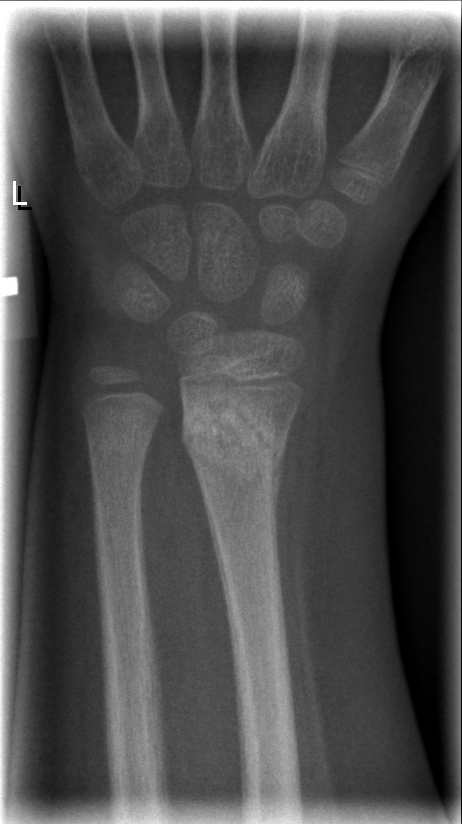
Frontal, Lt wrist radiograph, female, 6.4 yo
Fx identified at [x1=179, y1=392, x2=287, y2=491]; [x1=82, y1=414, x2=157, y2=456]. Osteopenic. Periosteal thickening — [x1=271, y1=439, x2=286, y2=543].